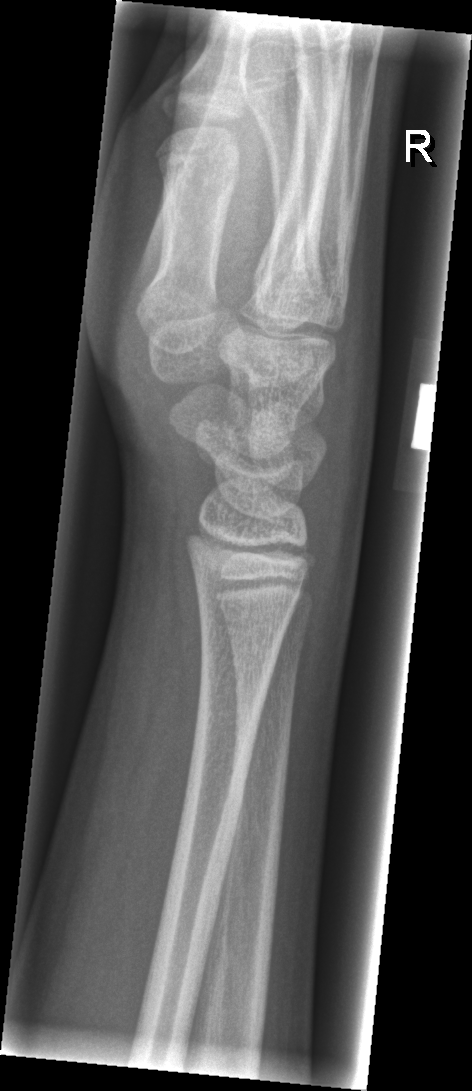 Rt wrist X-ray, lat view, pediatric patient (girl, age 10.5).
• No Fx annotated.